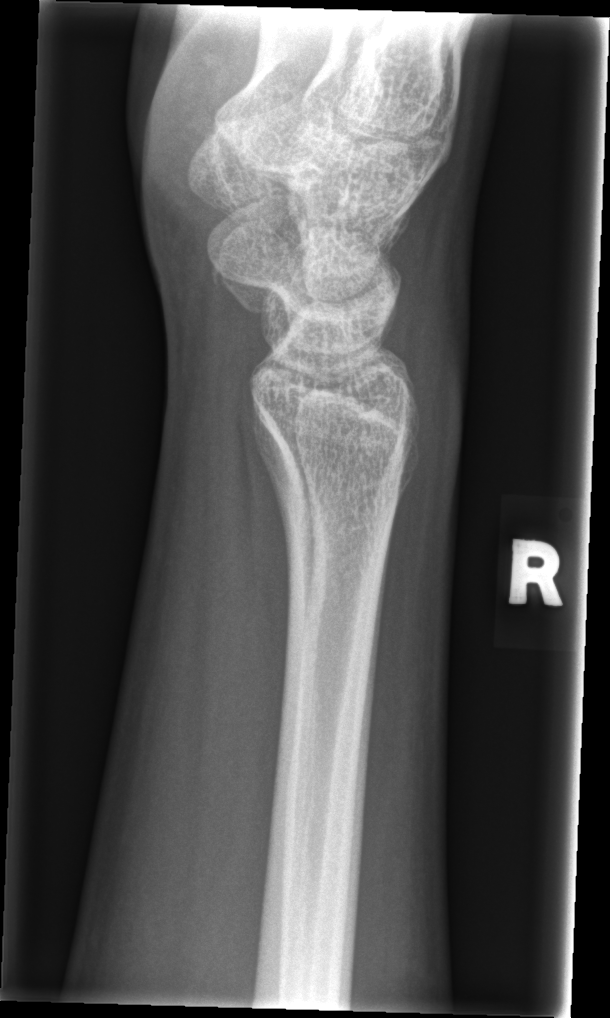
Right wrist plain film, lateral view, 610 by 1018 pixels:
Fracture: none labeled